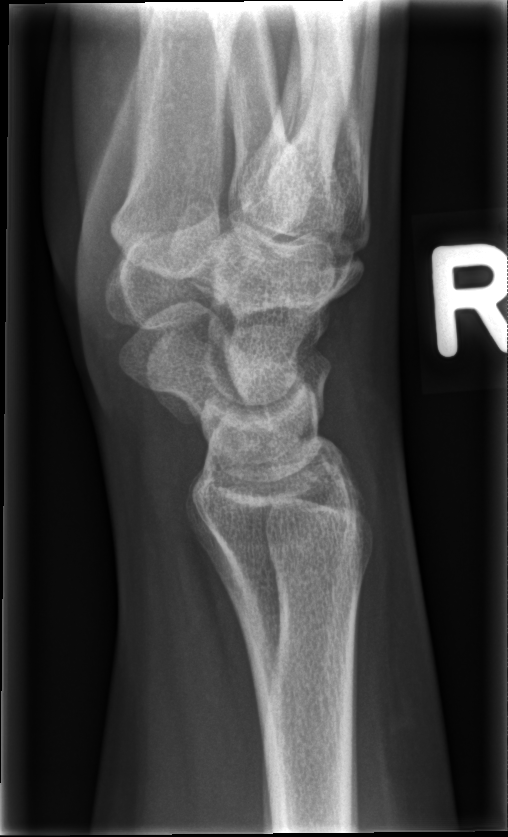
Lat | R wrist radiograph | image 73.2 mm wide | 508 x 837 px —
No fracture labeled.